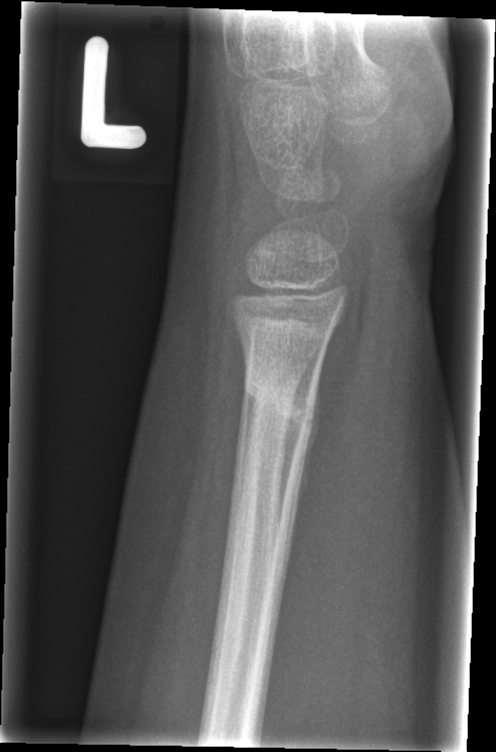 Left wrist pediatric wrist radiograph, lat projection, boy, 8.7 yo, 496 by 752 pixels
* Reduced bone mineral density.
* Bone fracture — bbox(241, 373, 322, 430).